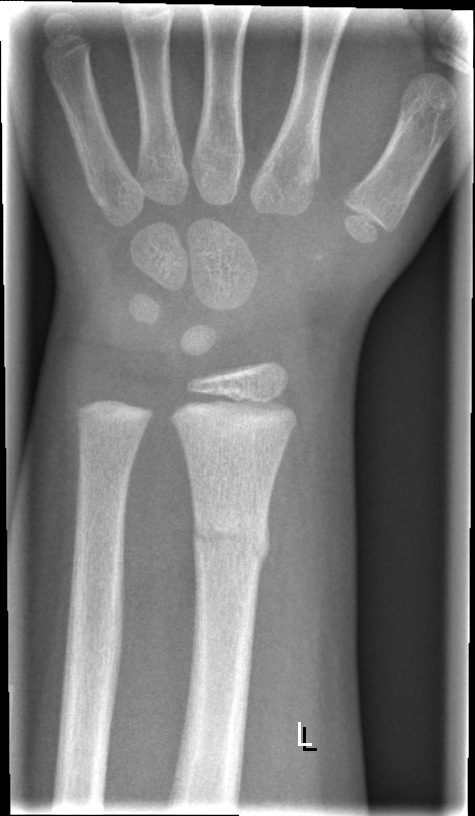

PA view | left wrist radiograph | 4.7y F:
Fracture classified AO/OTA 23r-M/3.1. Fracture — 187 502 273 570.